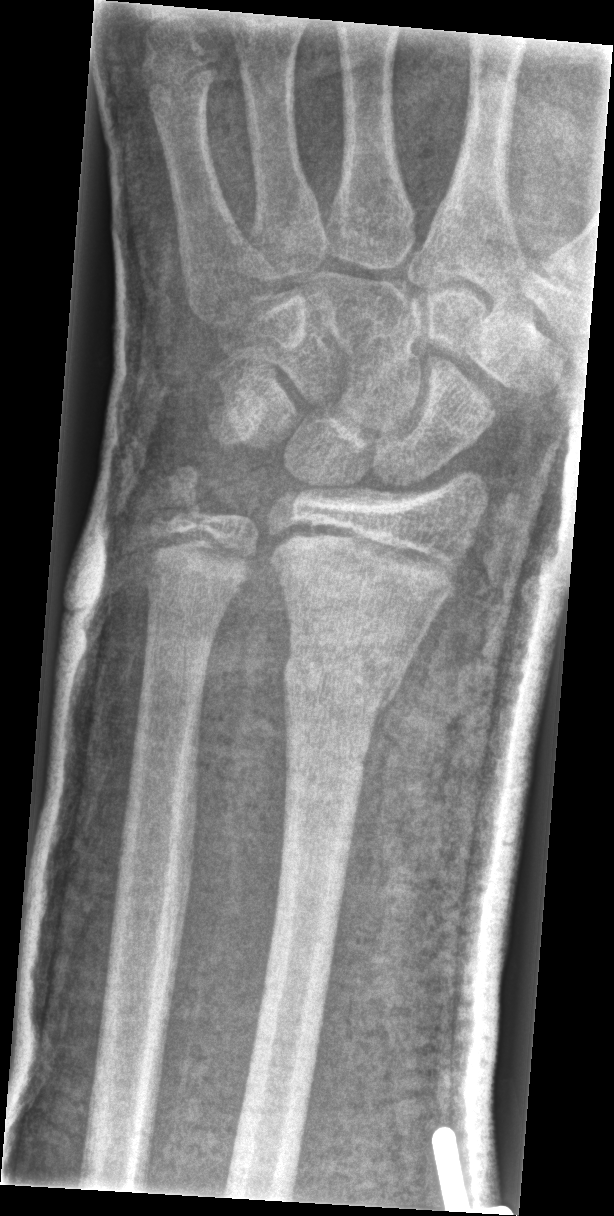 Lt wrist plain film · AP projection · cast in situ · 88.4 mm image width:
{
  "_coords": "bounding boxes in image-pixel xyxy",
  "ao": "23r-M/3.1; 23u-E/7",
  "fracture": "2 @ 277,634,404,751\n  152,464,222,537"
}